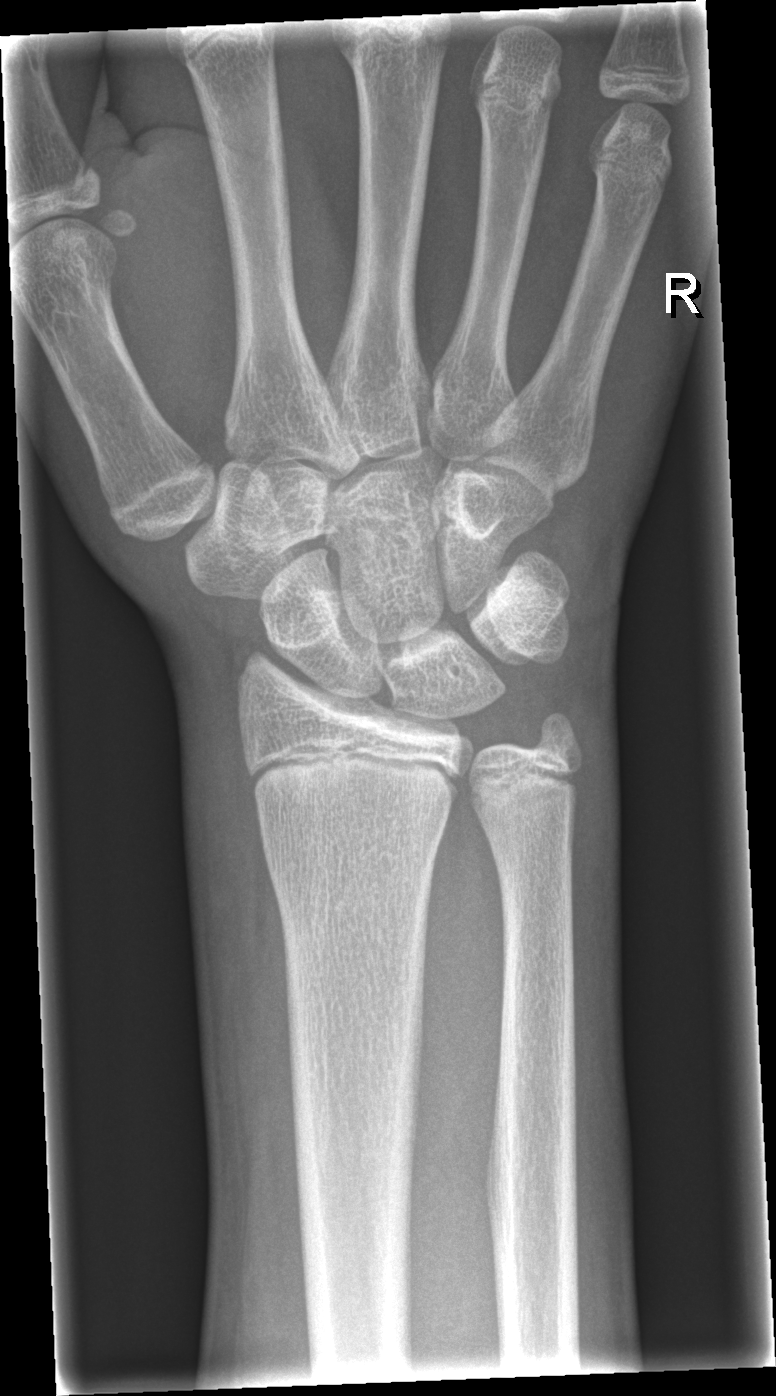
Rt wrist X-ray · posteroanterior projection · pediatric patient (male, age 15.8) · 111.7 mm image width
No fracture annotation.